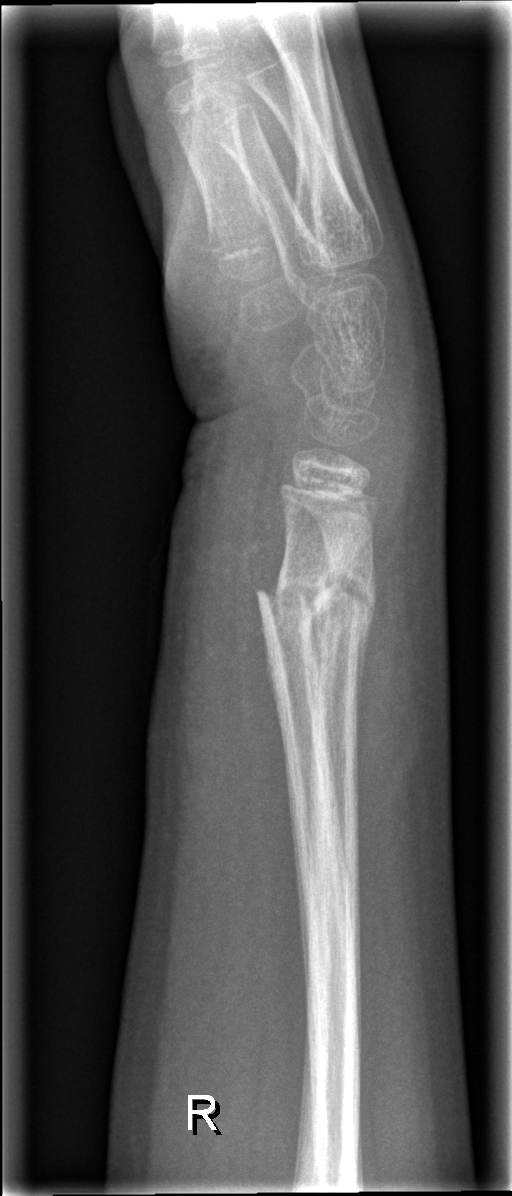
Rt wrist X-ray | lateral view | 6.5-year-old female | follow-up —
Findings: (boxes as x1,y1,x2,y2 (top-left / bottom-right, pixel units)) Periosteal reaction: 355,558,378,754. Fx: 255,561,382,654. Fracture classified AO/OTA 23-M/3.1.